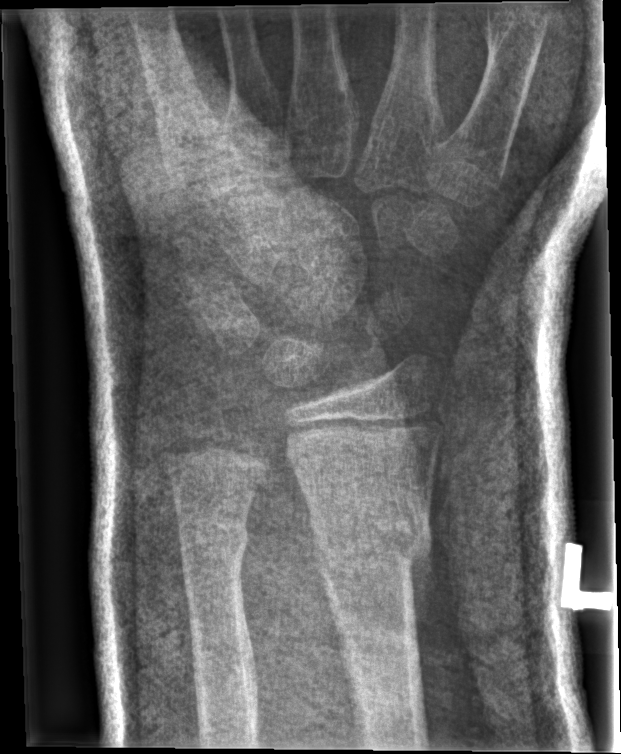
L wrist radiograph, PA view, female, 6.5 yo, image 89.4 mm wide.
fracture: 305,523,437,586
  171,508,253,576